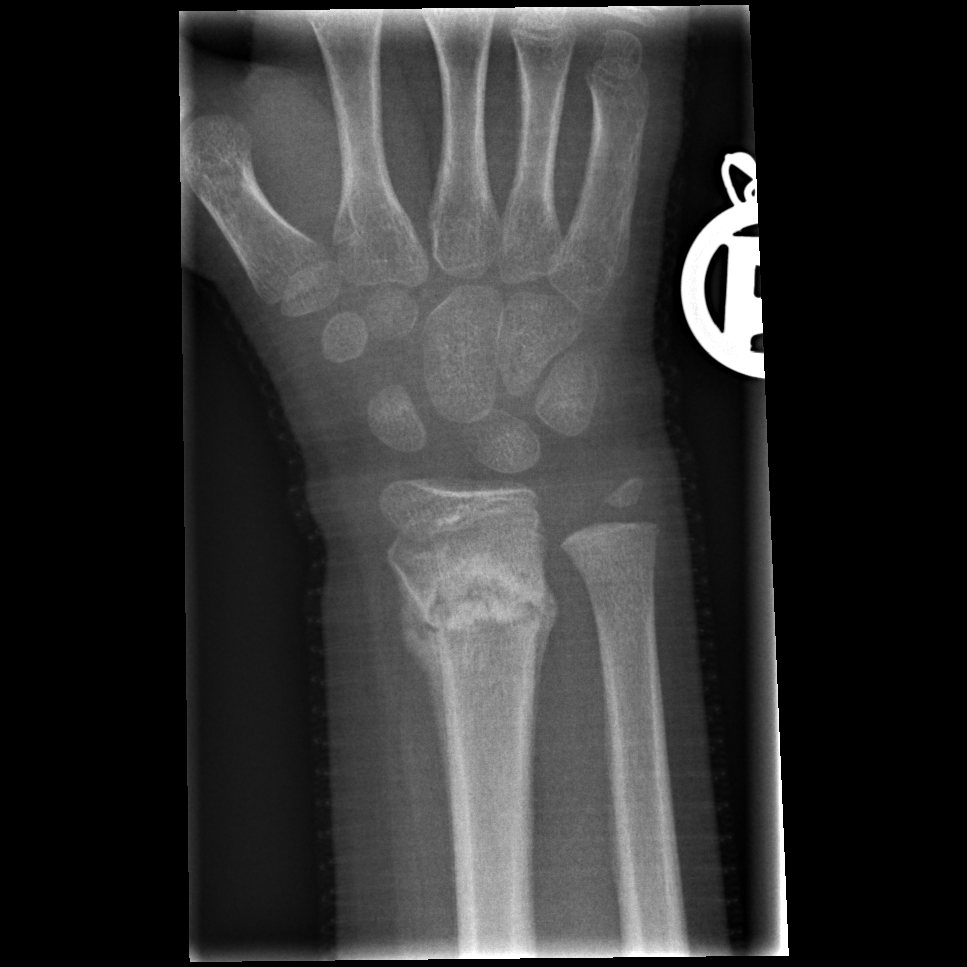 Right wrist radiograph | frontal view | 8.6y M:
  fracture: 386 542 554 655
  osteopenia: present
  periostealreaction: 2 @ 391 564 460 956 | 535 566 560 740